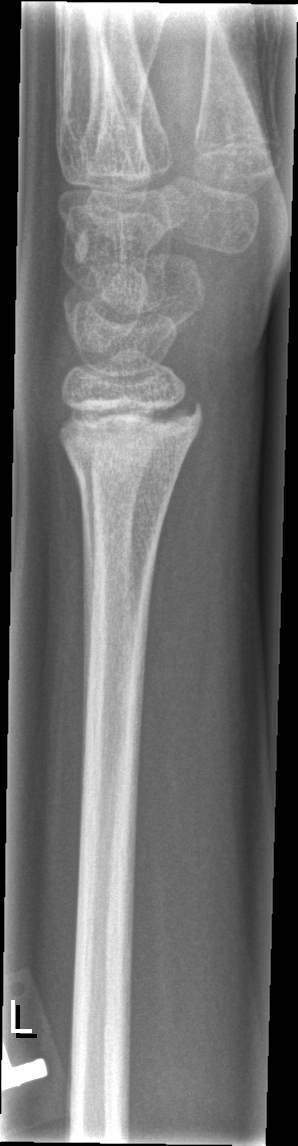
Lateral view; Lt wrist XR; acquired on Siemens.
FINDINGS — Fracture: 54 389 206 492.